L wrist radiograph; frontal; female, 9.4 yo; cast in situ
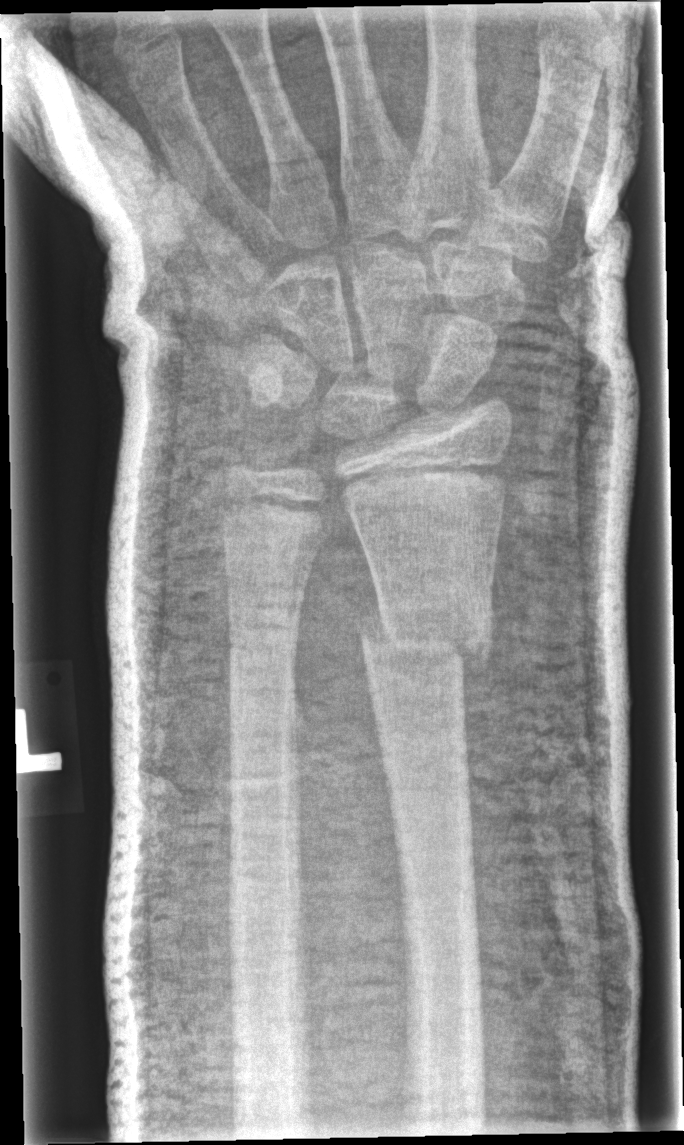
FINDINGS: Fracture classified AO/OTA 23r-M3.1; 23u-E/1. Bone fracture: (352, 603, 497, 678).